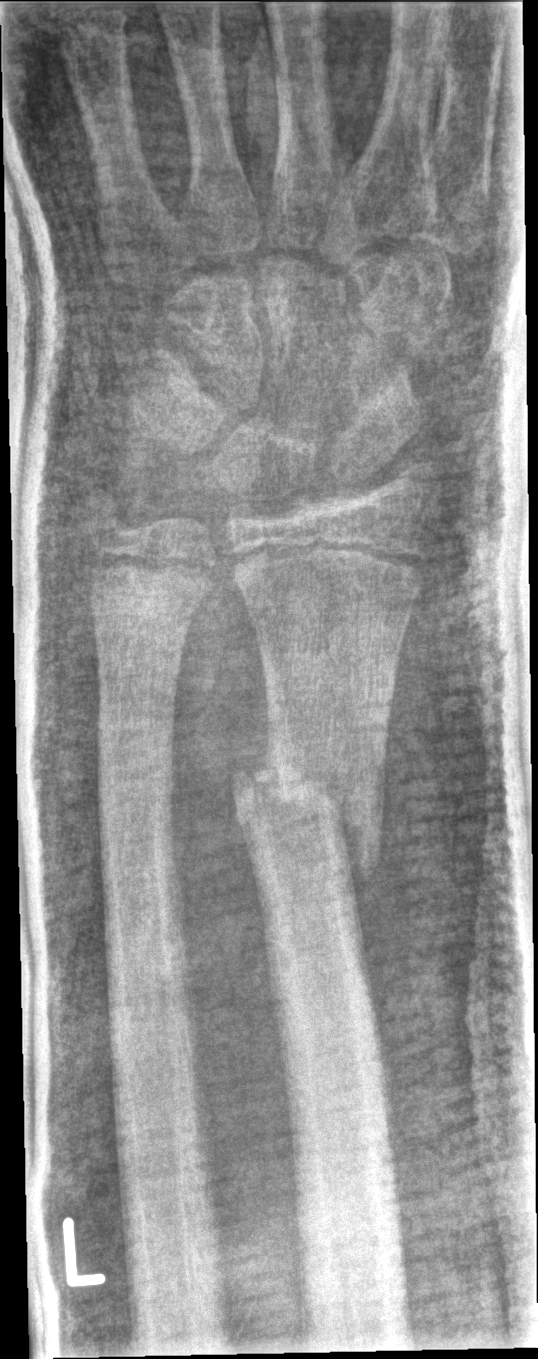
PA/AP | left pediatric wrist radiograph | 13.4y M | follow-up study | in cast | Siemens —
Fx = [x1=225, y1=733, x2=382, y2=883]